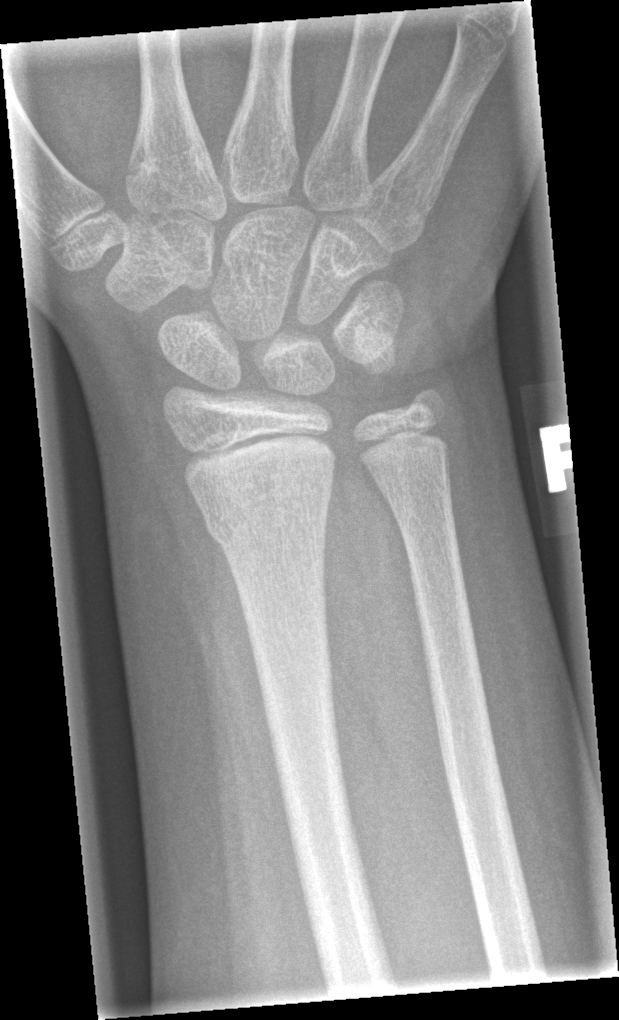 Right wrist radiograph, AP view, 9.3-year-old girl, presentation radiograph, 619x1020:
(pixel coordinates, top-left origin, xyxy)
Q: Fracture present?
A: Bone fracture: (left=199, top=485, right=333, bottom=548)